R wrist radiograph · lateral · pediatric patient (boy, age 13.8) —
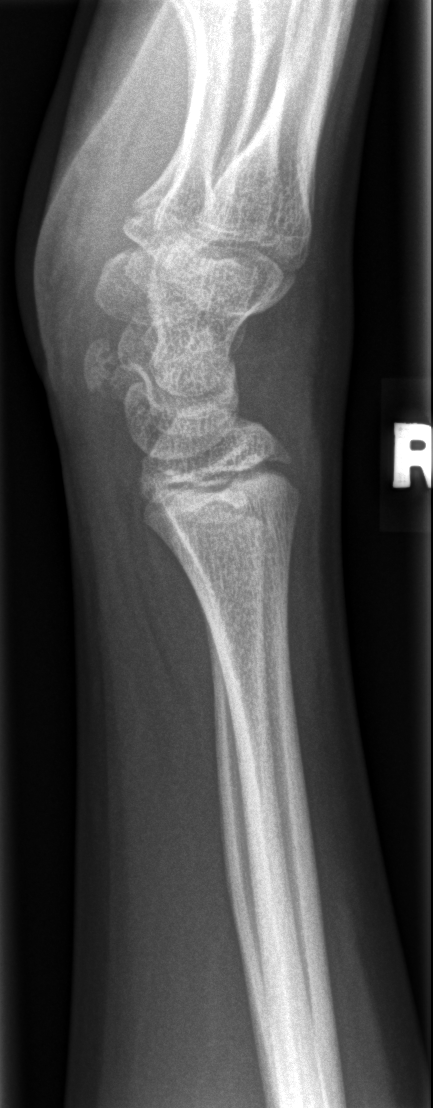 AO code 72B.(b). Fracture present, but no bounding box because it is not clearly seen in this view.